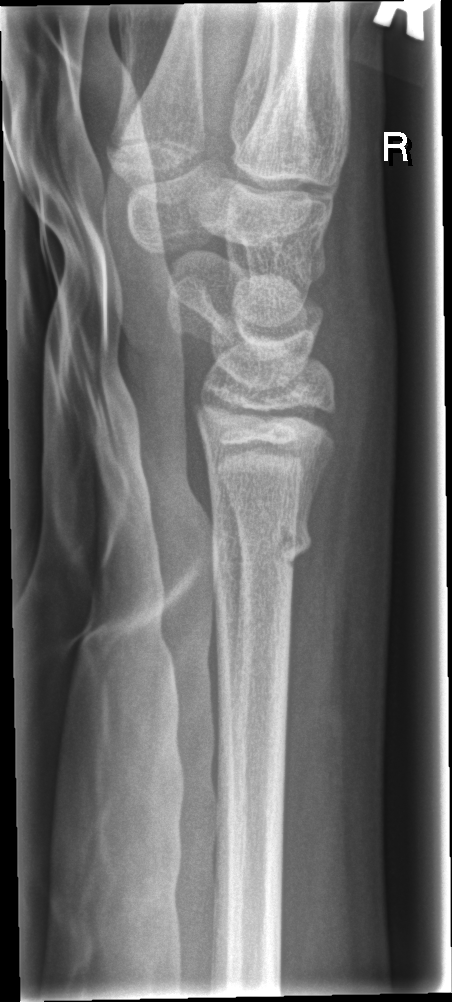 Lat, right wrist pediatric wrist radiograph, initial study.
Q: What is the AO/OTA classification?
A: AO/OTA classification: 23r-M/2.1
Q: Fracture present?
A: Bone fracture — (210, 518, 315, 587)